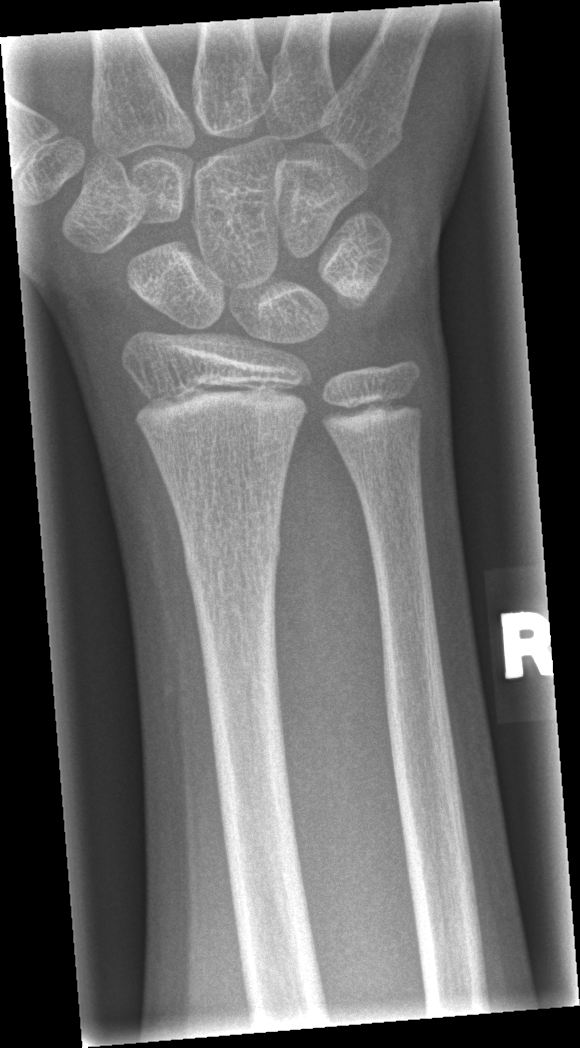

Posteroanterior | Rt wrist X-ray:
FINDINGS: Fx identified at [179, 520, 287, 597].